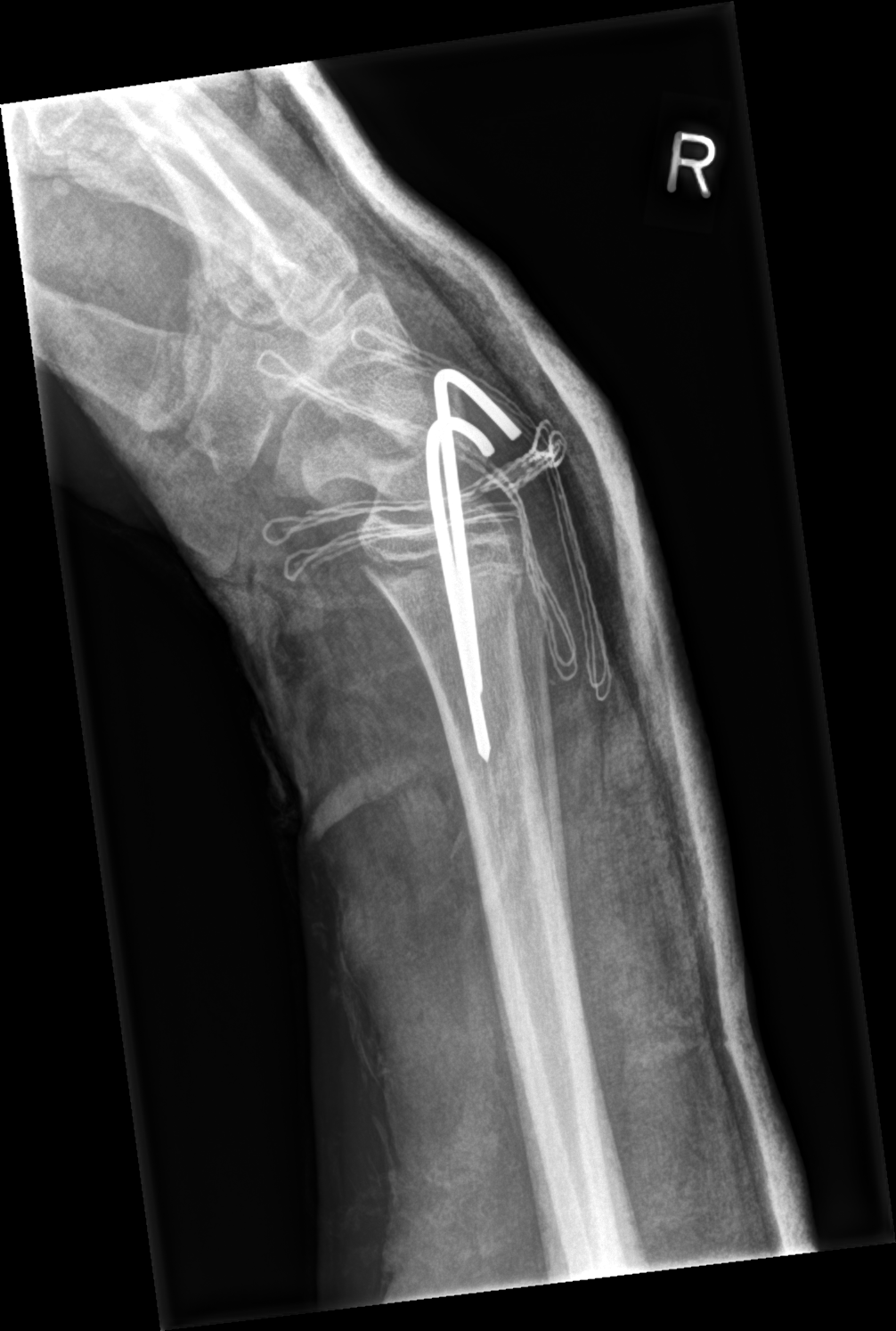
Lat, right wrist plain radiograph of the wrist, cast present —
* Fracture — <358,541>-<531,604>.
* One metallic implant at <423,364>-<524,765>.
* AO/OTA classification: 23r-E/2.1; 23u-E/7.